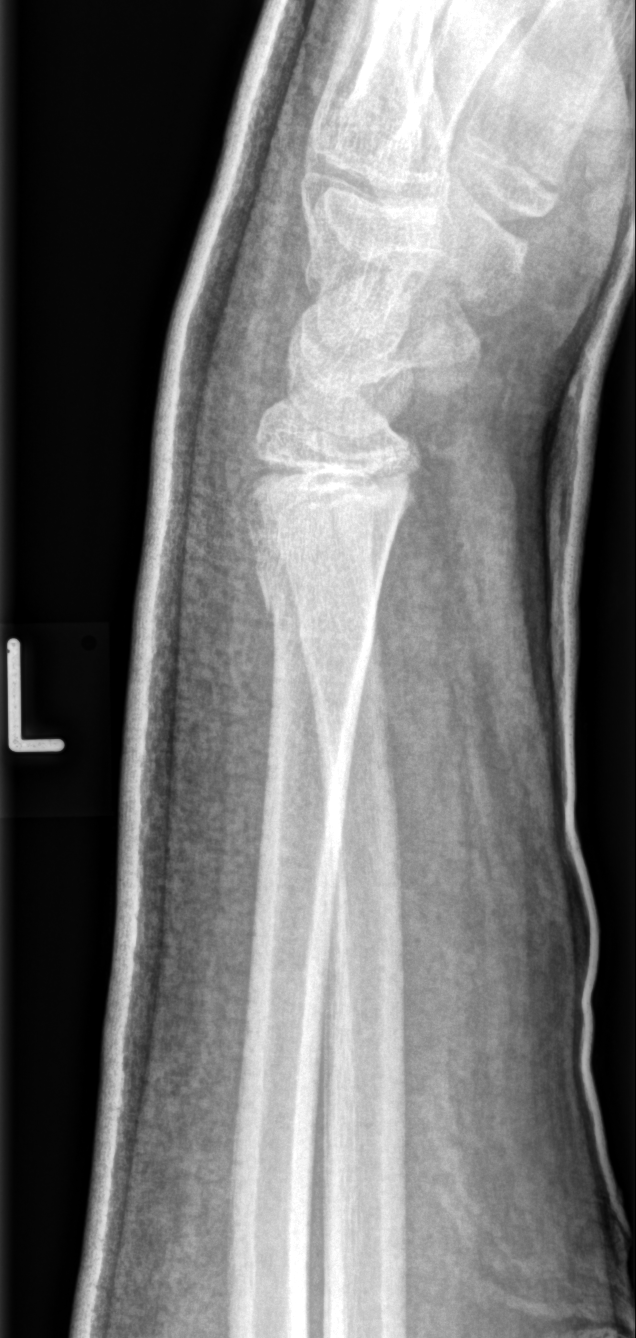

Lat | Lt plain radiograph of the wrist | 14.9-year-old male | imaged through cast | image size 636x1338
Bounding boxes in image-pixel xyxy. Fracture — bbox(248, 538, 384, 663). AO code 23r-M/3.1; 23u-M/2.1.